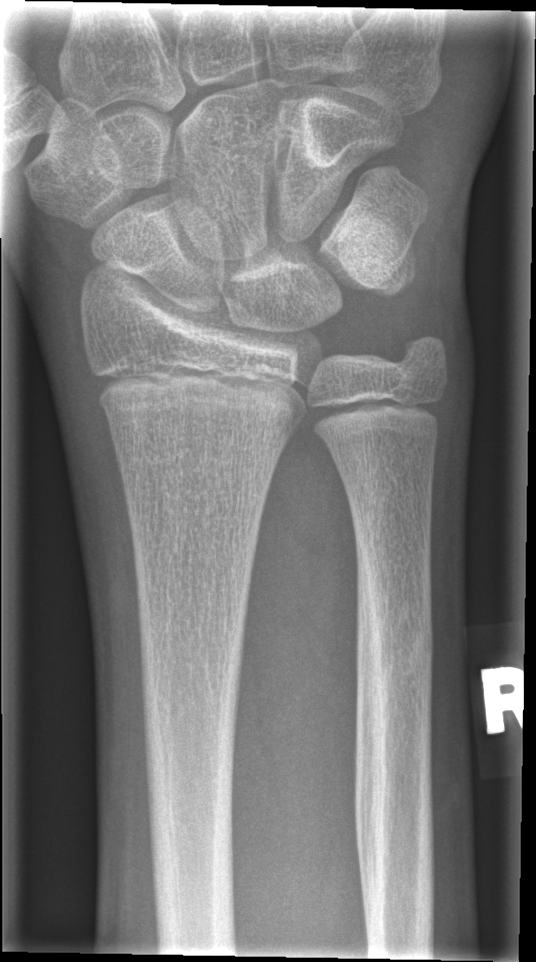

Rt wrist XR · PA/AP view · 14.1-year-old male · presentation radiograph
FINDINGS: Fx: none.